Left wrist plain radiograph of the wrist; PA projection; index exam; 574x920
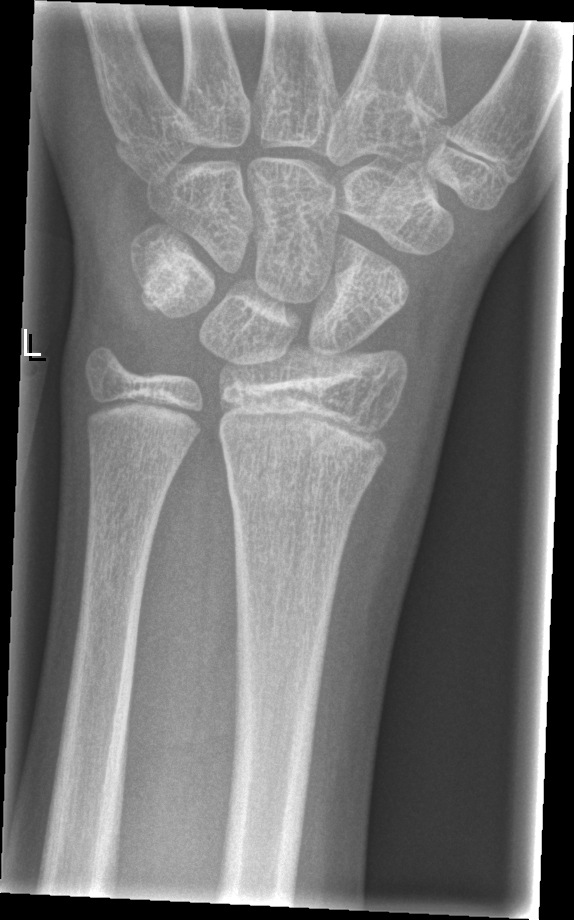 - Boxes as x1,y1,x2,y2 (top-left / bottom-right, pixel units).
- Bone fracture — [224, 459, 367, 529].
- AO/OTA classification: 23r-M/2.1.